Left wrist X-ray | PA projection | boy, 10.1 yo | in cast

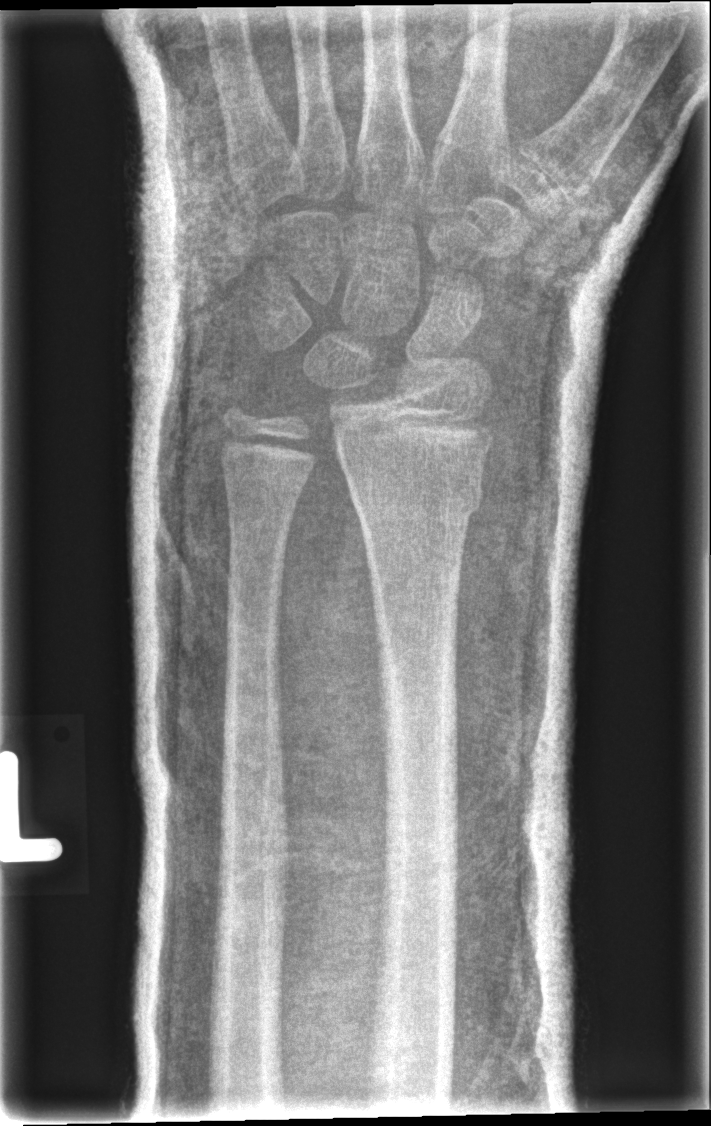
Fracture = 1 @ 344 459 490 529